PA projection, R wrist X-ray, girl, 11.9 yo, initial study, findings marked uncertain by the reading radiologist, detector: Siemens, 599 by 884 pixels —

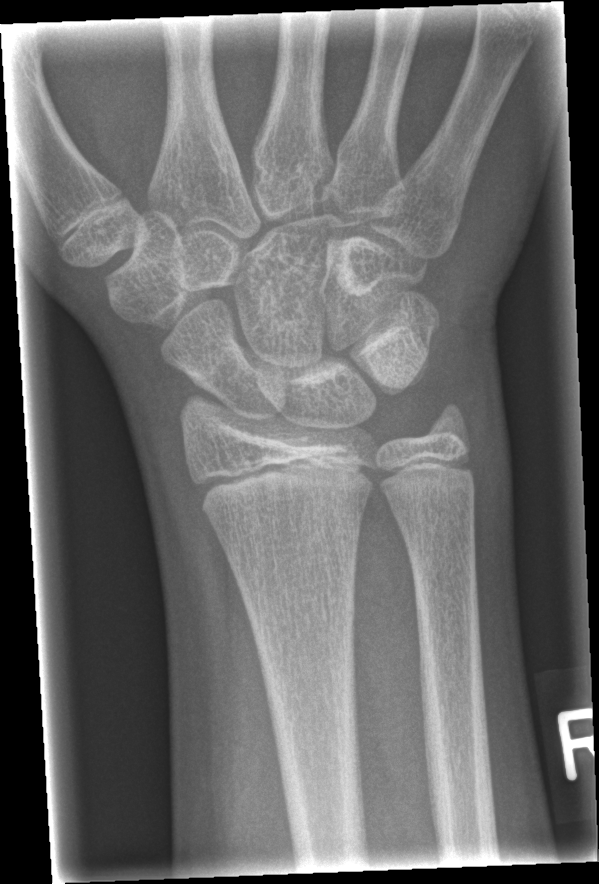
• Fracture: none labeled.